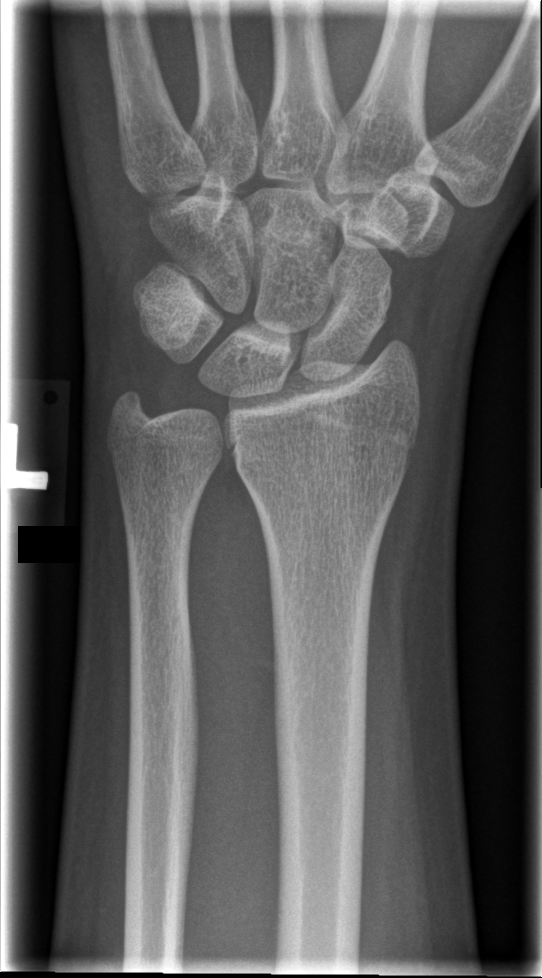 Frontal view; Lt wrist X-ray; 542 x 978 px.
No Fx annotated.